PA/AP projection, Lt plain radiograph of the wrist, boy, 13.9 yo, image width 84.8 mm: 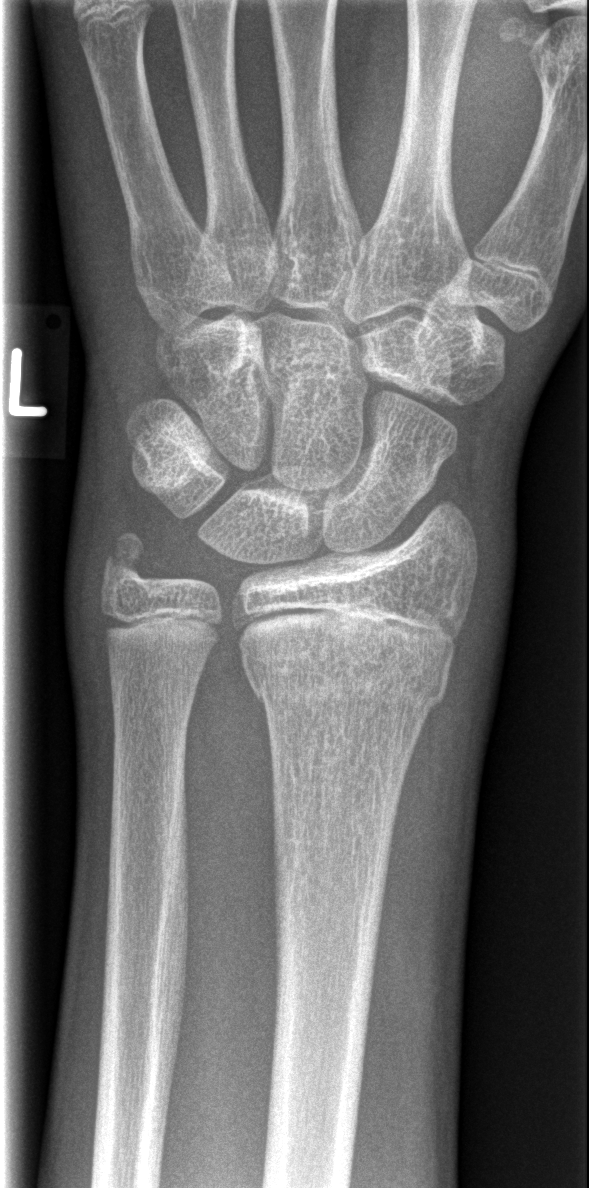

FINDINGS: (boxes as x1,y1,x2,y2 (top-left / bottom-right, pixel units)) Fx: 237 619 457 728; 93 527 161 593.